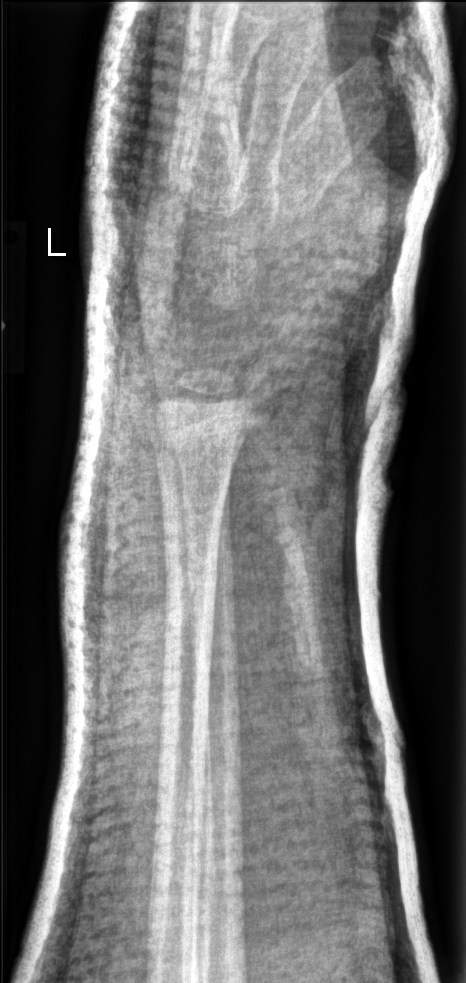 Lt pediatric wrist radiograph; lateral projection; boy, 5.6 yo; in cast; acquired on Siemens; image size 466x983 —
{"fracture": "present but not clearly seen in this view"}